Lateral projection, L pediatric wrist radiograph, pediatric patient (male, age 6.4), image 67.4 mm wide, 468 x 900 px. 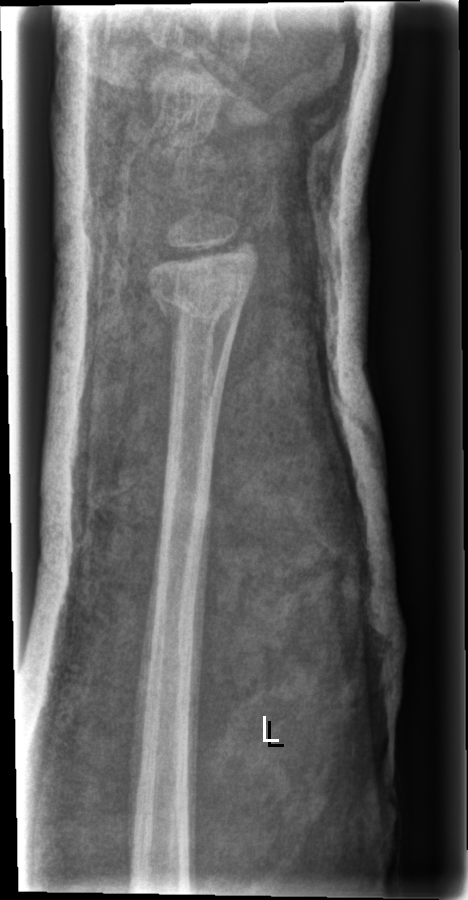

FINDINGS — (boxes as x1,y1,x2,y2 (top-left / bottom-right, pixel units)) One fracture at 146 263 259 339. Fracture classified AO/OTA 23-M/3.1.